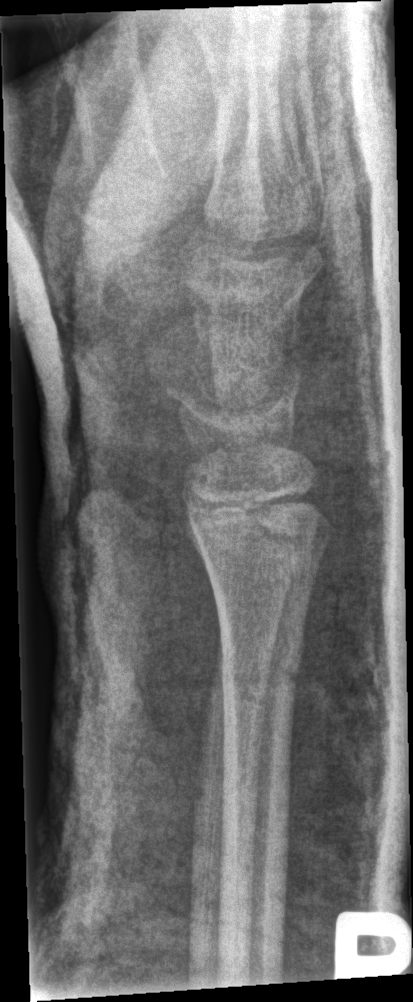 Rt wrist X-ray; lat view; follow-up study —
Bone fracture = 1 @ (left=217, top=637, right=308, bottom=709)